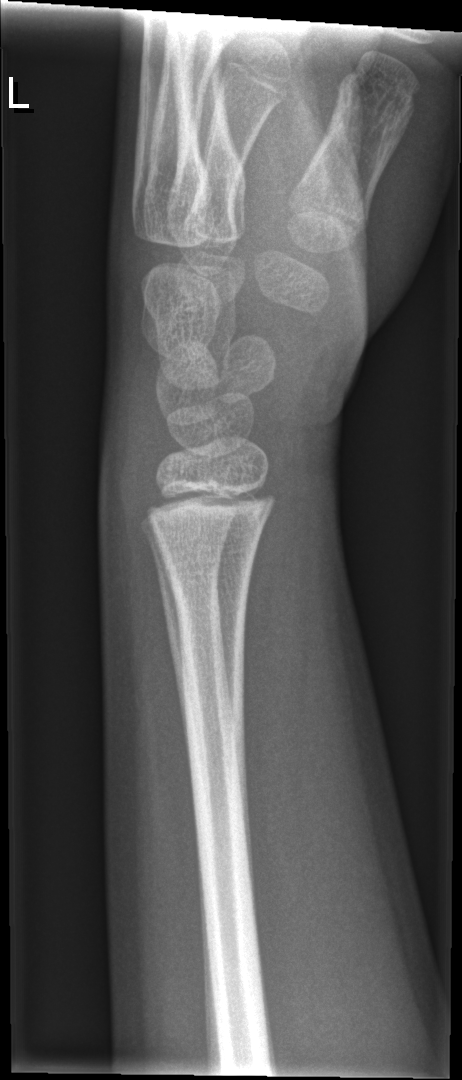 L pediatric wrist radiograph; lat projection; 7.9-year-old boy:
Fx: none.